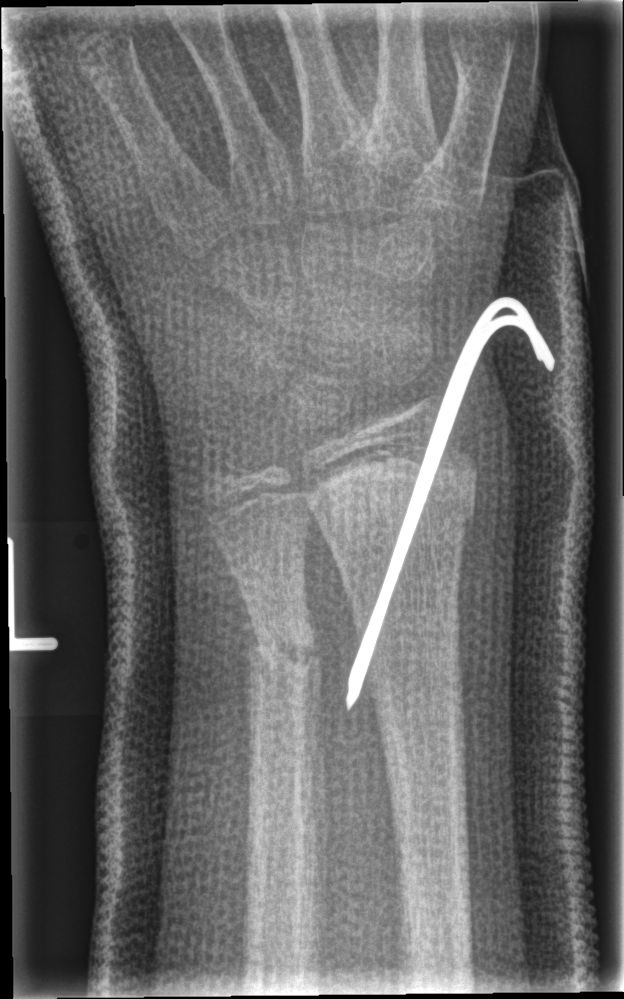
Frontal projection; left wrist X-ray; cast present; image width 89.9 mm —
fracture: 2 @ <316,438>-<488,567>, <240,625>-<320,693>
metal: <344,294>-<558,713>